Lt wrist plain film, lateral, image 80.4 mm wide. 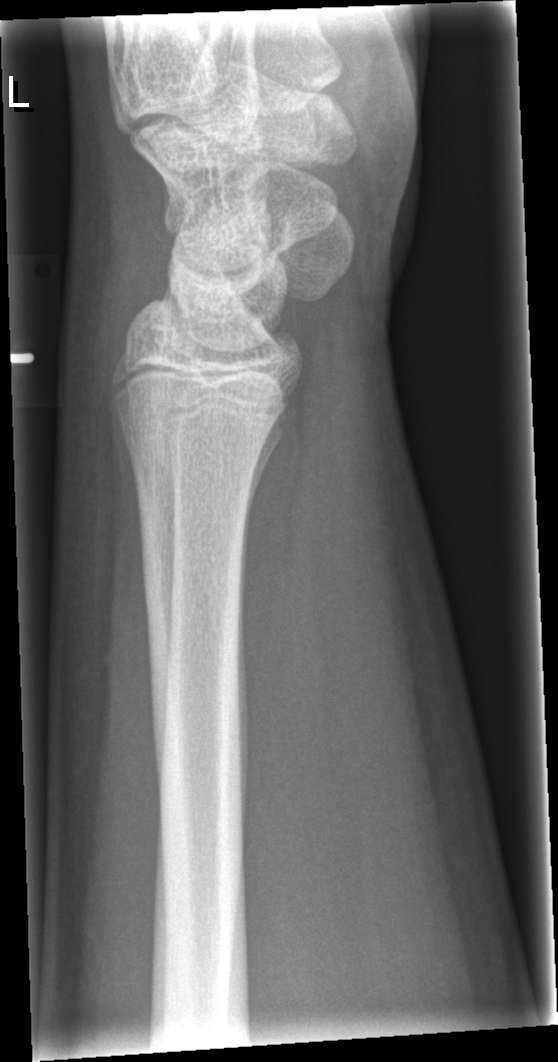 - No fracture annotation.